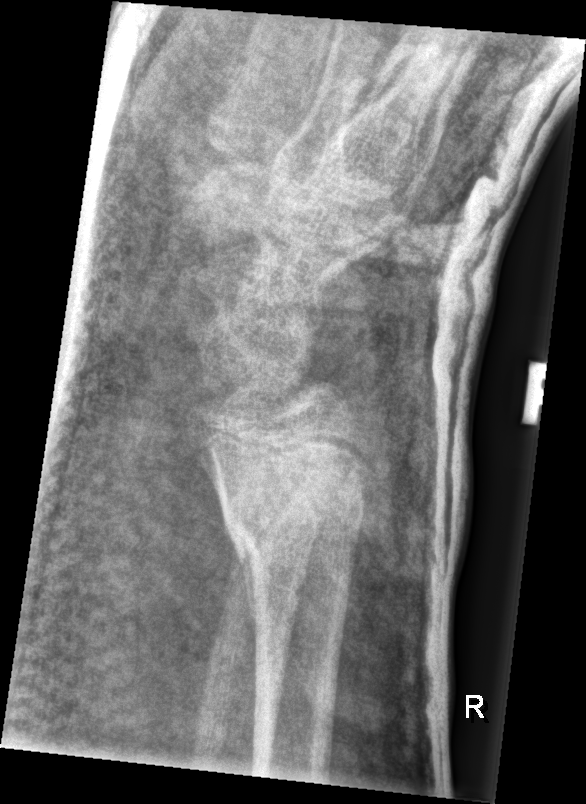
Lat projection | Rt wrist plain film | 15.1y M | cast in situ —
Periosteal thickening: [x1=237, y1=540, x2=258, y2=650]. Fracture classified AO/OTA 23r-M/3.1. Fx — [x1=218, y1=471, x2=368, y2=568].